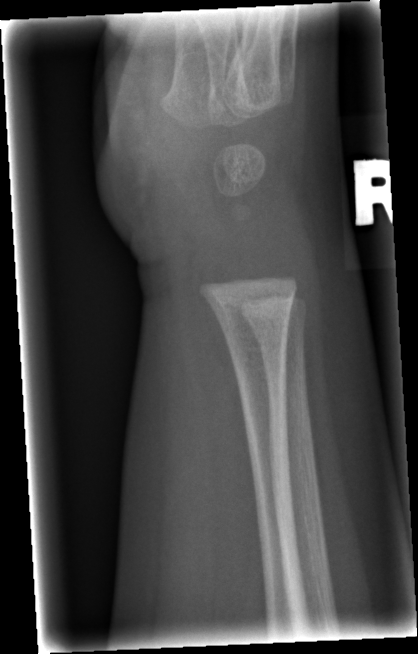 Lat view · Rt wrist X-ray · age 2.1 y, boy · initial study
No fracture bounding box.